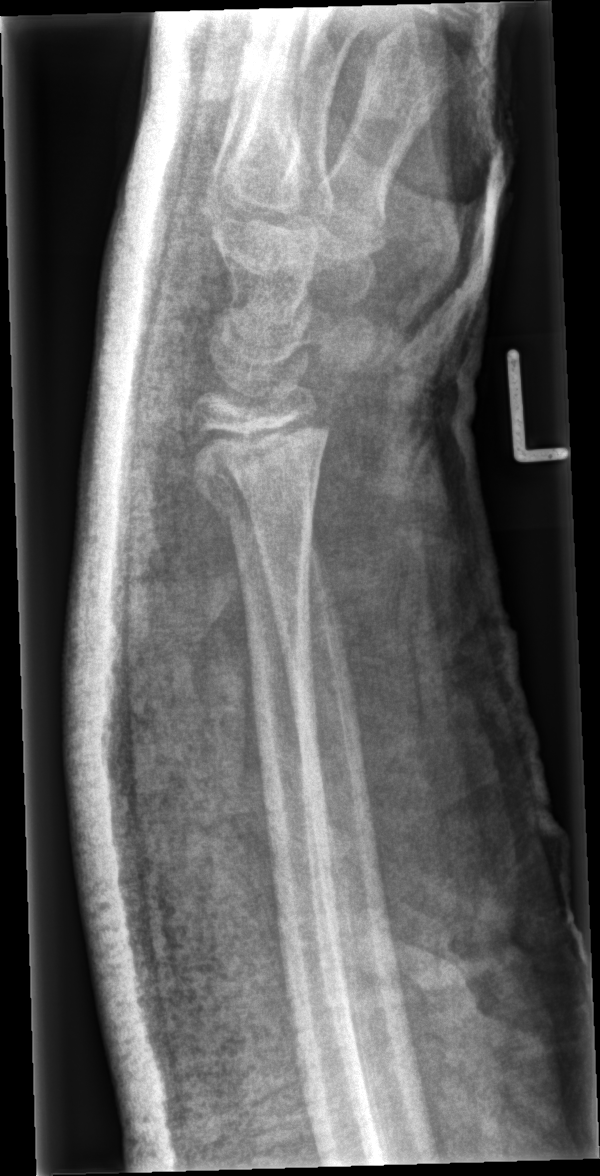

Lateral view | left plain radiograph of the wrist | subsequent exam | cast present.
Bone fracture identified at 189,410,334,526.
AO code 23r-E/2.1.